Lat view; Lt pediatric wrist radiograph; image size 518x1055

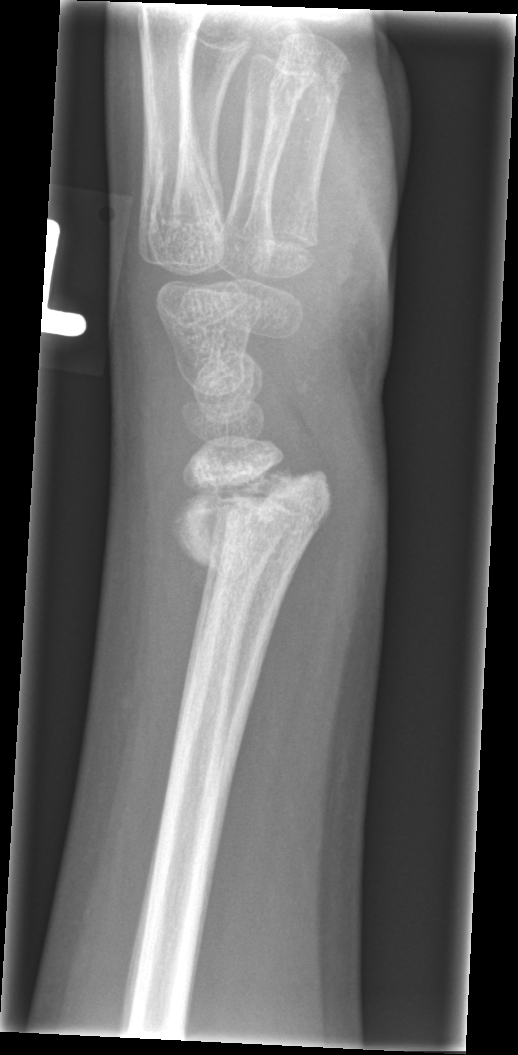
FINDINGS — (boxes as x1,y1,x2,y2 (top-left / bottom-right, pixel units)) One fracture at 168,456,335,574.